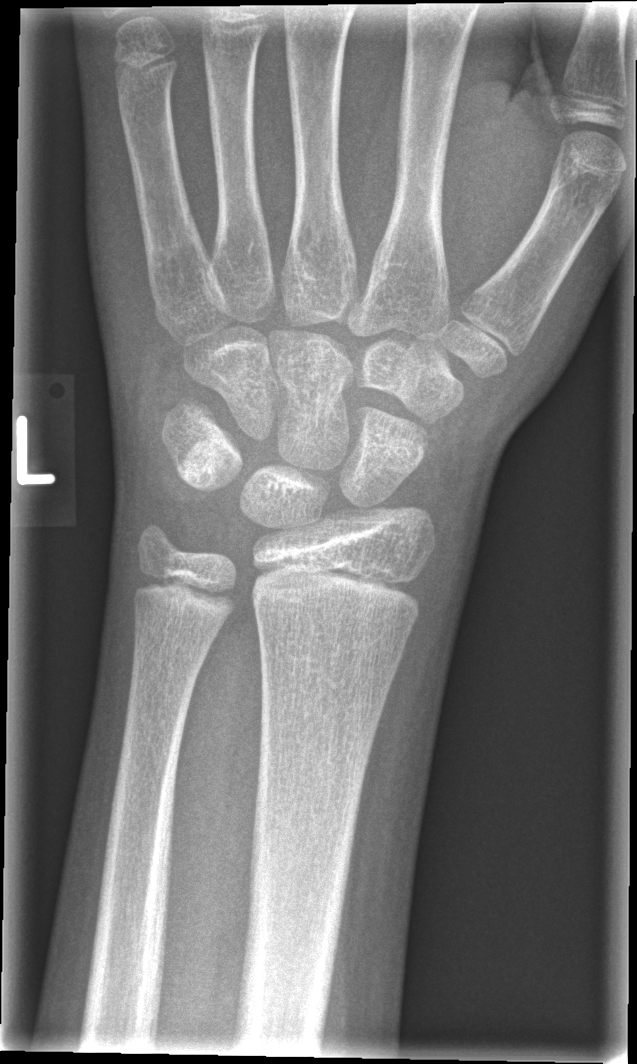 Lt pediatric wrist radiograph | frontal | 10.2-year-old girl —
FINDINGS — (coordinates are [x1, y1, x2, y2] in image pixels) Bone fracture — [x1=346, y1=400, x2=437, y2=459]. AO/OTA classification: 72B(c).